Lateral view | right plain radiograph of the wrist: 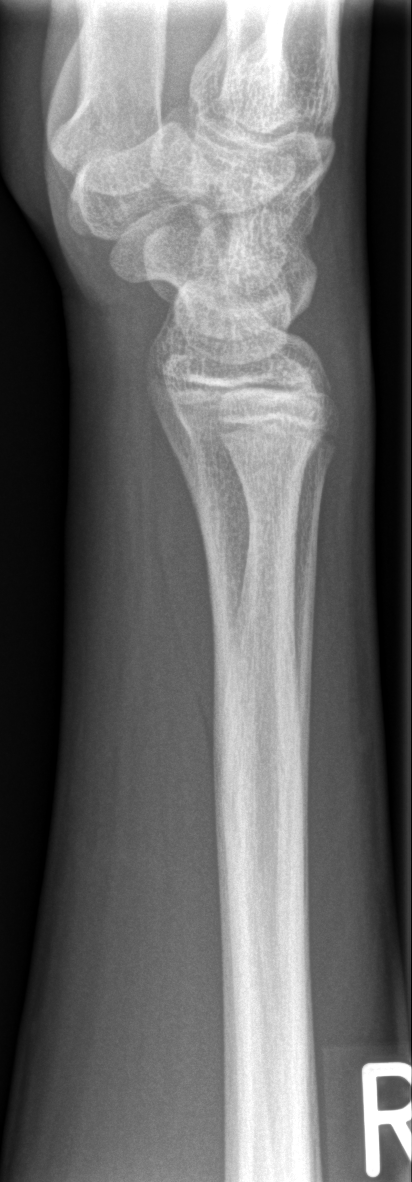

Findings: (boxes as x1,y1,x2,y2 (top-left / bottom-right, pixel units)) AO code 23r-M/2.1. Bone fracture identified at 163,413,336,485.